Lat view · Lt plain radiograph of the wrist · age 10.8 y, boy — 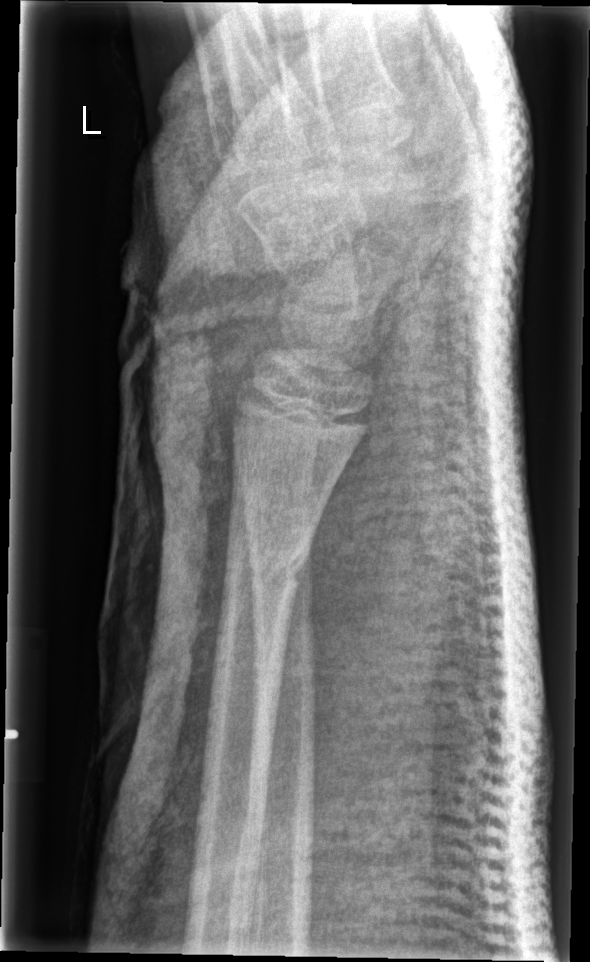

Q: Fracture present?
A: One bone fracture at 216,527,313,602